Rt plain radiograph of the wrist · lat projection · boy, 15.9 yo
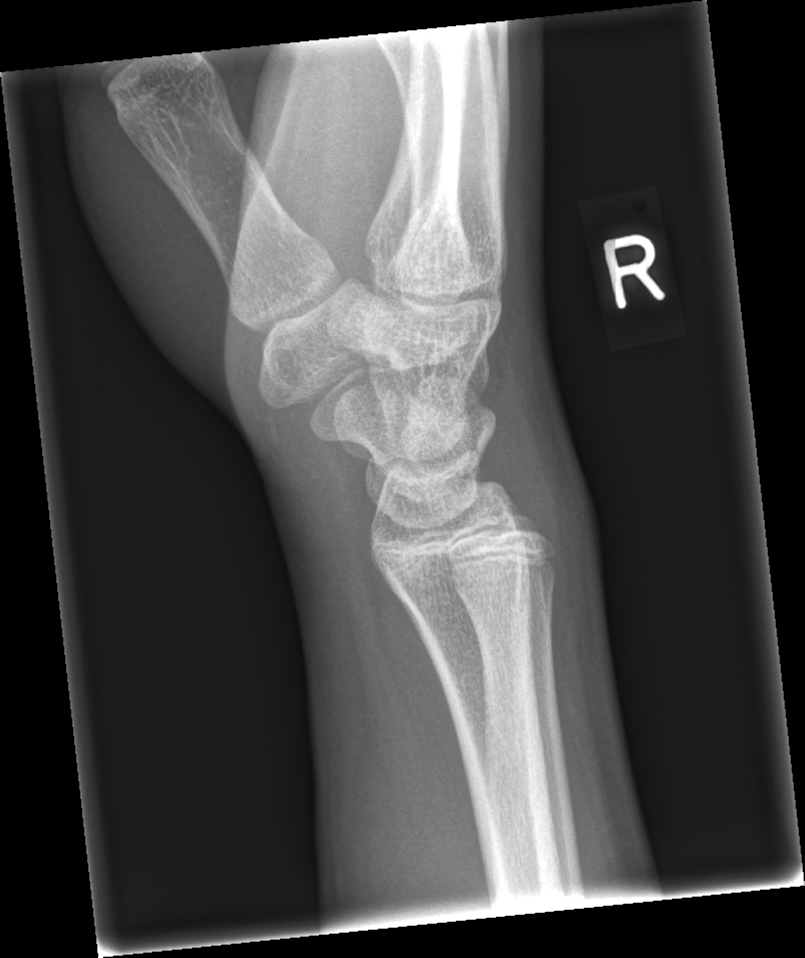

Q: Any fracture seen?
A: No fracture annotation